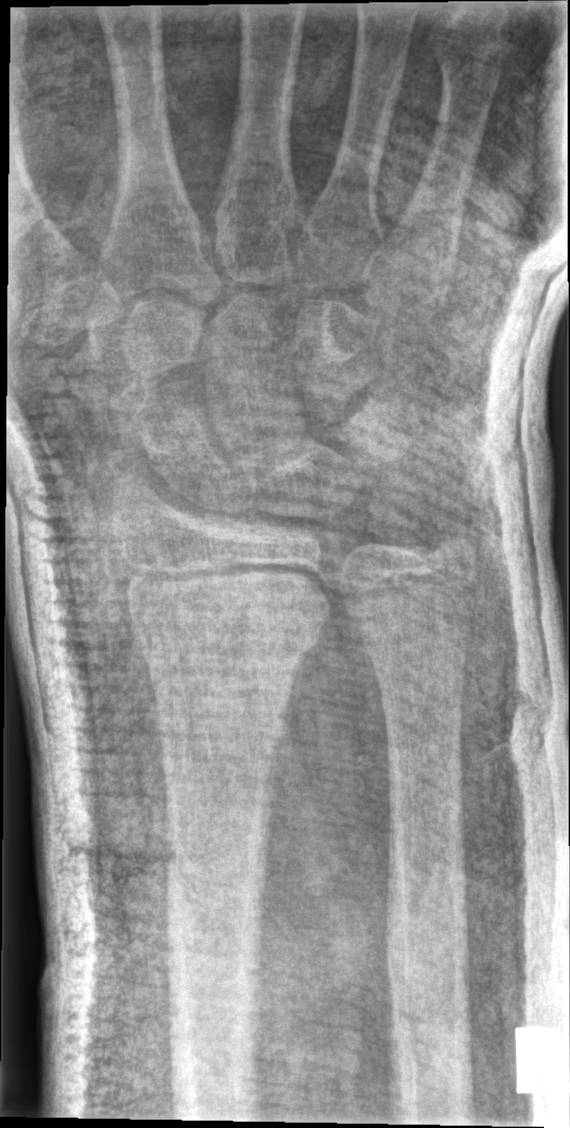
Right wrist radiograph · PA view · 13.5y M · in cast · 570 by 1128 pixels:
FINDINGS — Two bone fractures at (123, 564, 337, 678); (420, 509, 484, 564). AO code 23r-E/2.1; 23u-E/7.